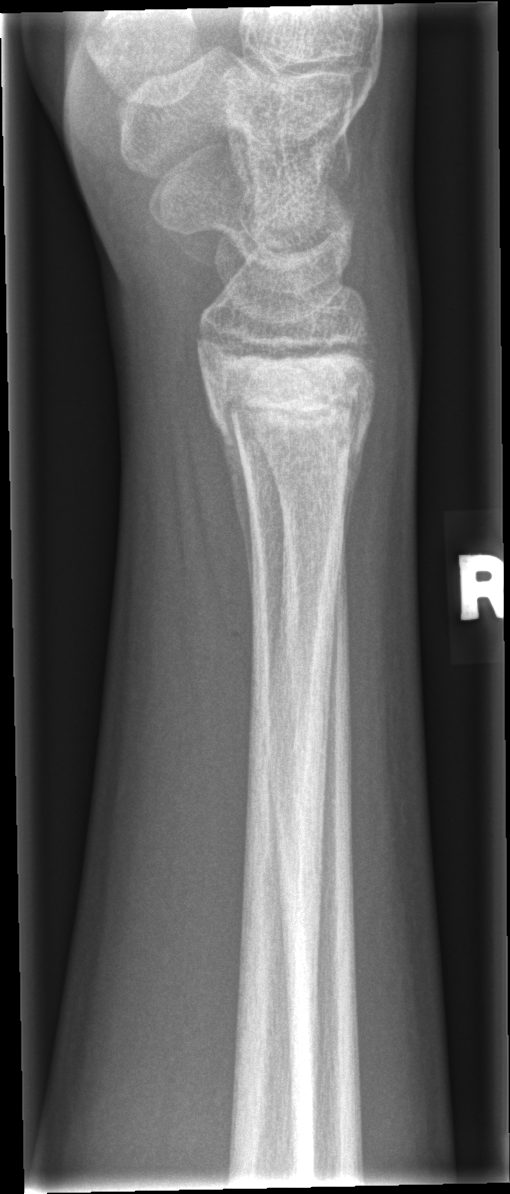 Lat view · right wrist X-ray · 13.9y M · follow-up
{"fracture": "1 @ <200,364>-<379,479>", "osteopenia": "present", "periostealreaction": "2 @ <212,419>-<261,662>; <338,370>-<377,580>"}